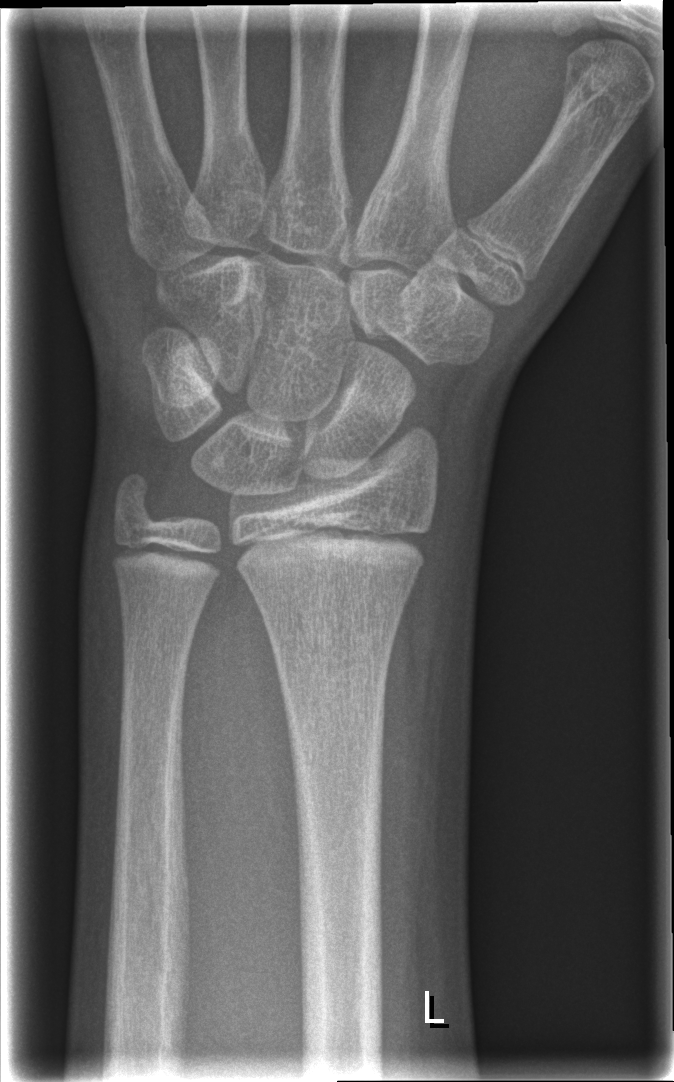

L wrist XR | posteroanterior projection | male, 12.5 yo
Fx: none.